Left wrist plain film; frontal; pediatric patient (boy, age 10.6); index exam; image size 565x972

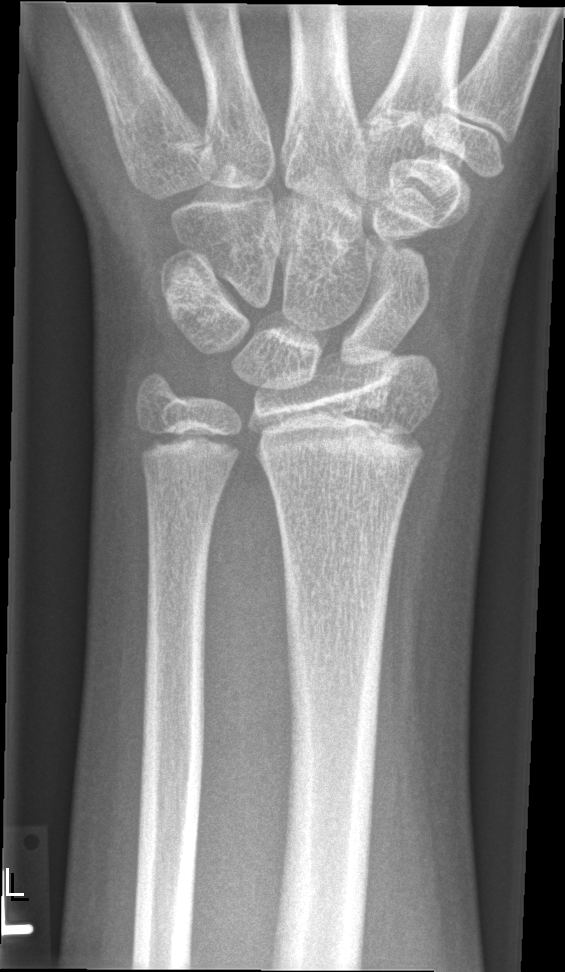

FINDINGS: No fracture annotation.